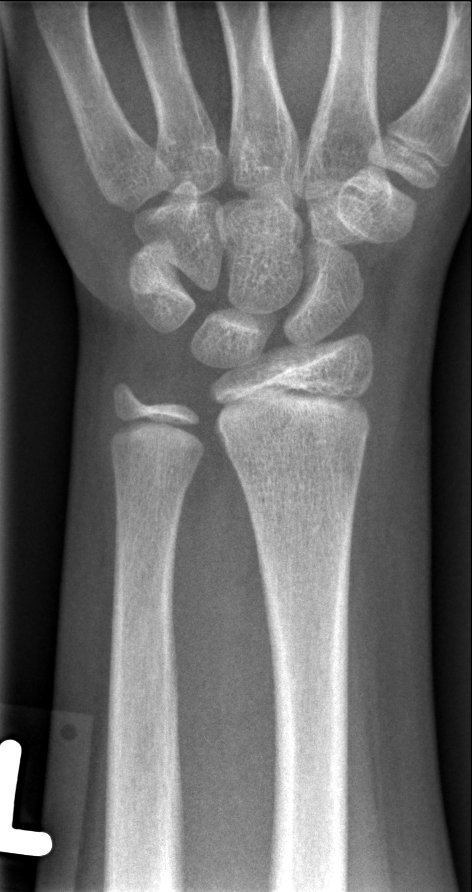 PA projection | left wrist X-ray | girl, 9.8 yo | presentation radiograph
  fracture: present but not clearly seen in this view